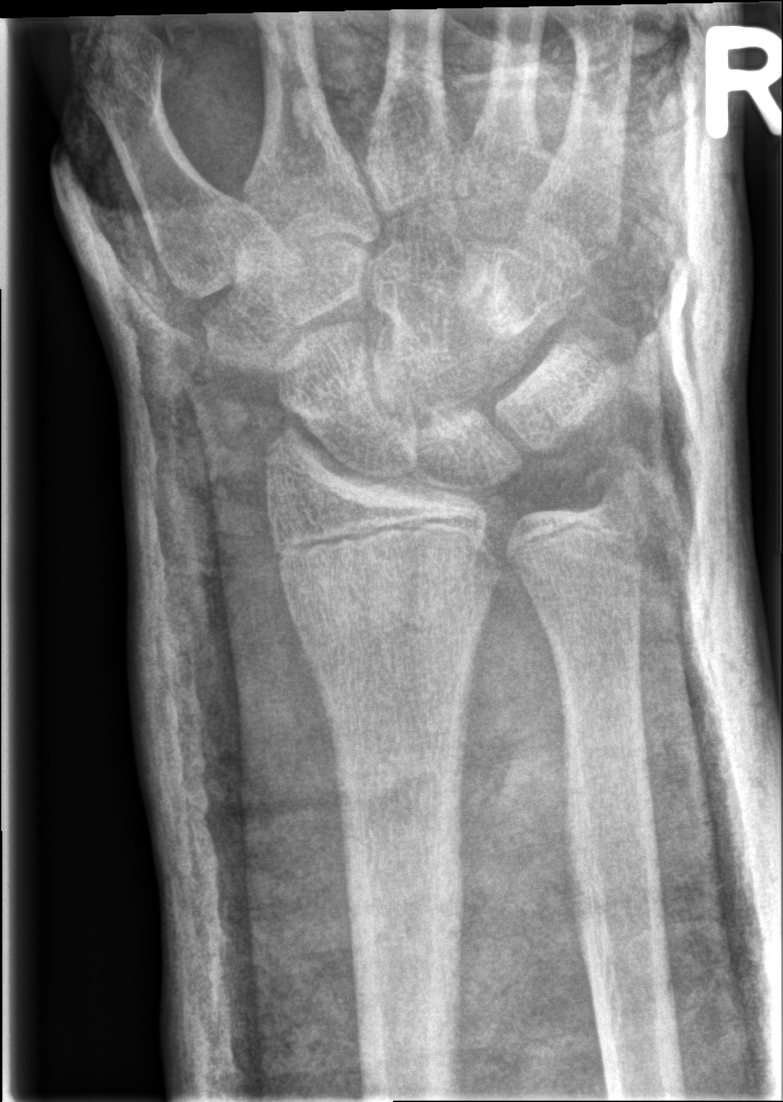 Right pediatric wrist radiograph | frontal projection | pediatric patient (male, age 15.3) | imaged through cast.
  # bounding boxes in image-pixel xyxy
  fracture: <577,453>-<653,525>